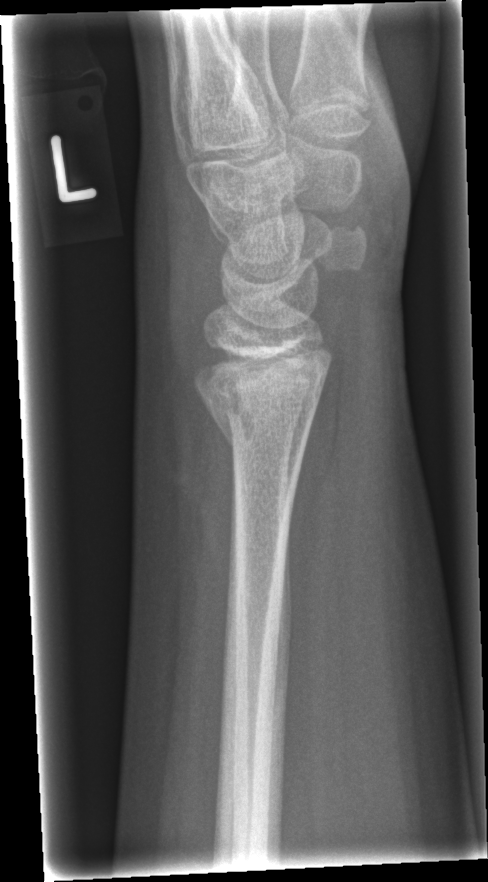

Lateral view | Lt pediatric wrist radiograph | age 8.9 y, female | presentation radiograph
FINDINGS: (pixel coordinates, top-left origin, xyxy) Bone fracture: bbox(191, 359, 327, 462).